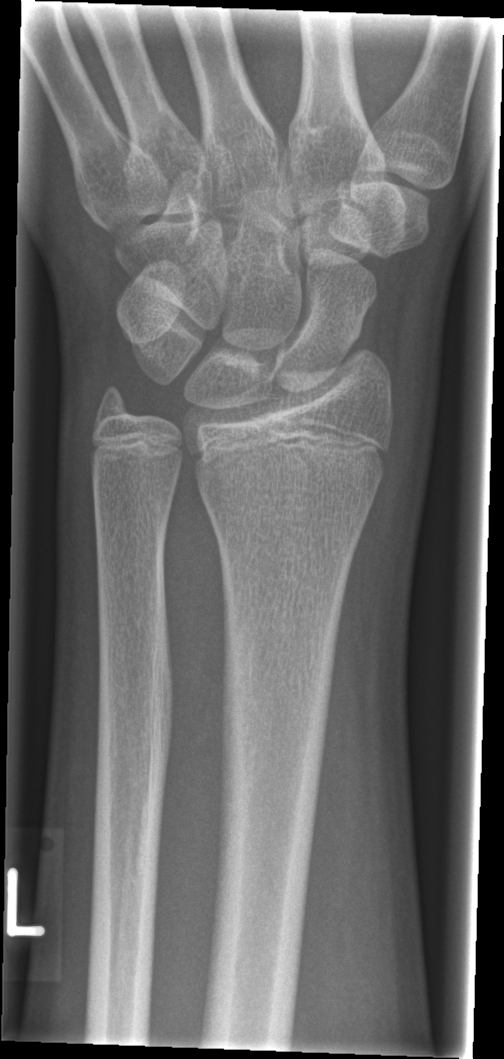

Posteroanterior projection | Lt pediatric wrist radiograph | girl, 14.5 yo
Fracture = none labeled